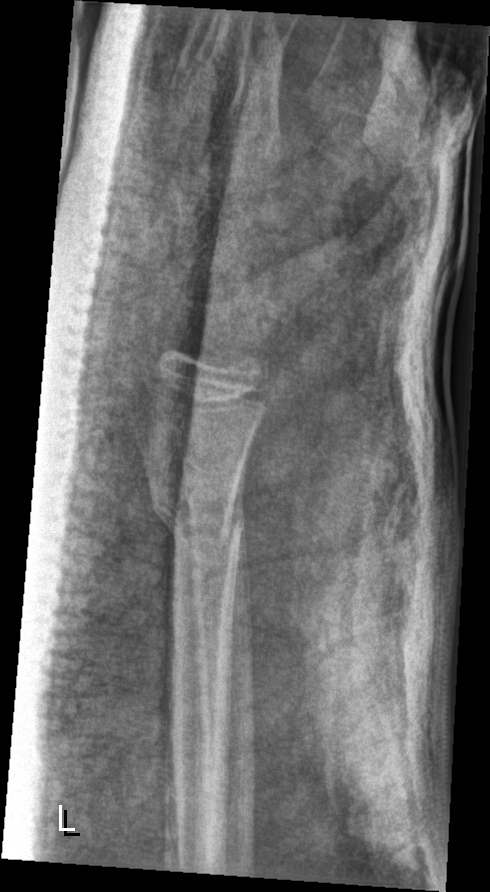
Lateral | left wrist XR:
Coordinates are [x1, y1, x2, y2] in image pixels.
One bone fracture at 147 481 248 545.